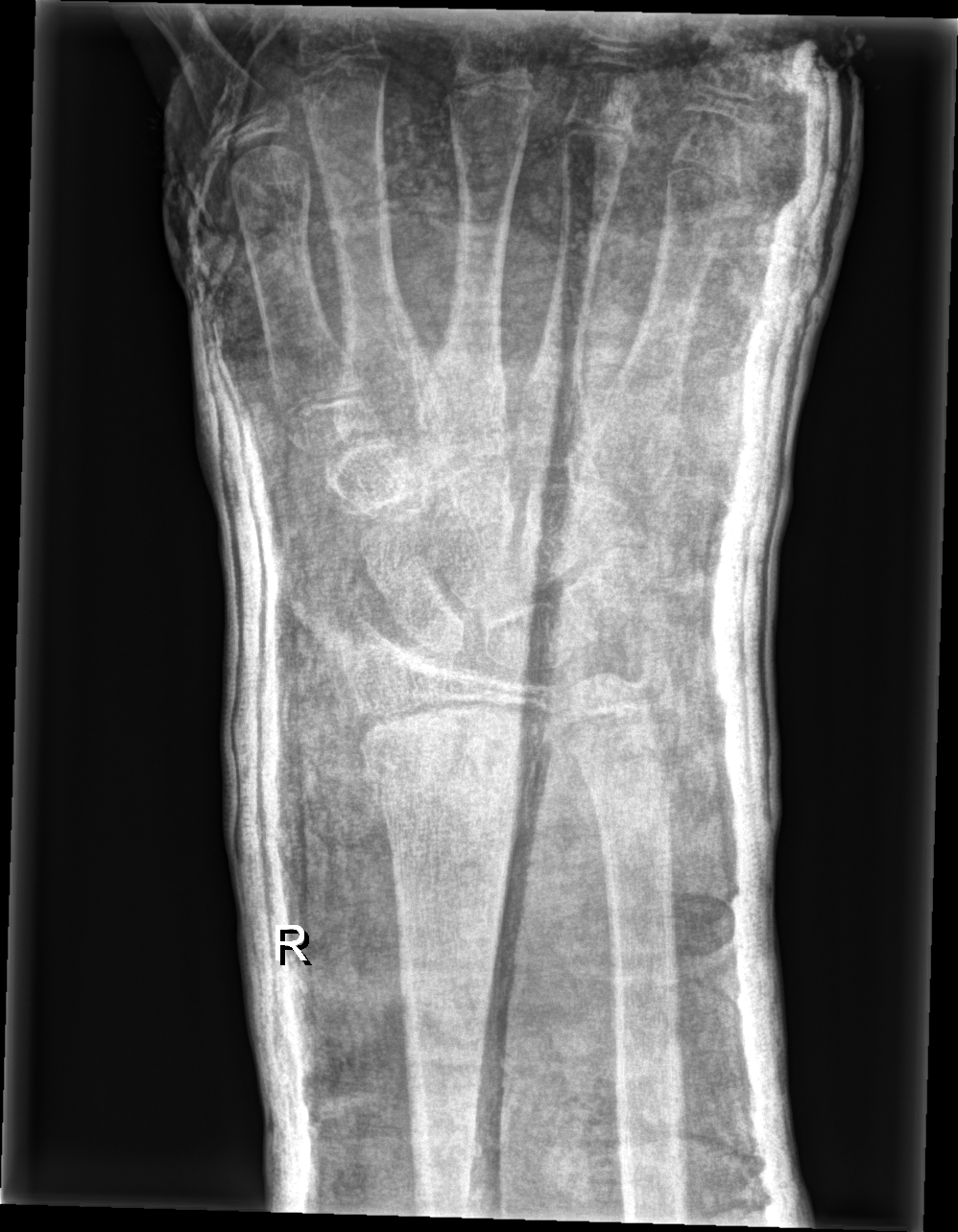

Rt wrist radiograph | frontal projection | age 12.8 y, boy | follow-up study | cast present | image size 958x1232
• Pixel coordinates, top-left origin, xyxy.
• Bone fracture: <358,723>-<529,837>.